Posteroanterior projection, L plain radiograph of the wrist, subsequent exam, diagnosis uncertain.
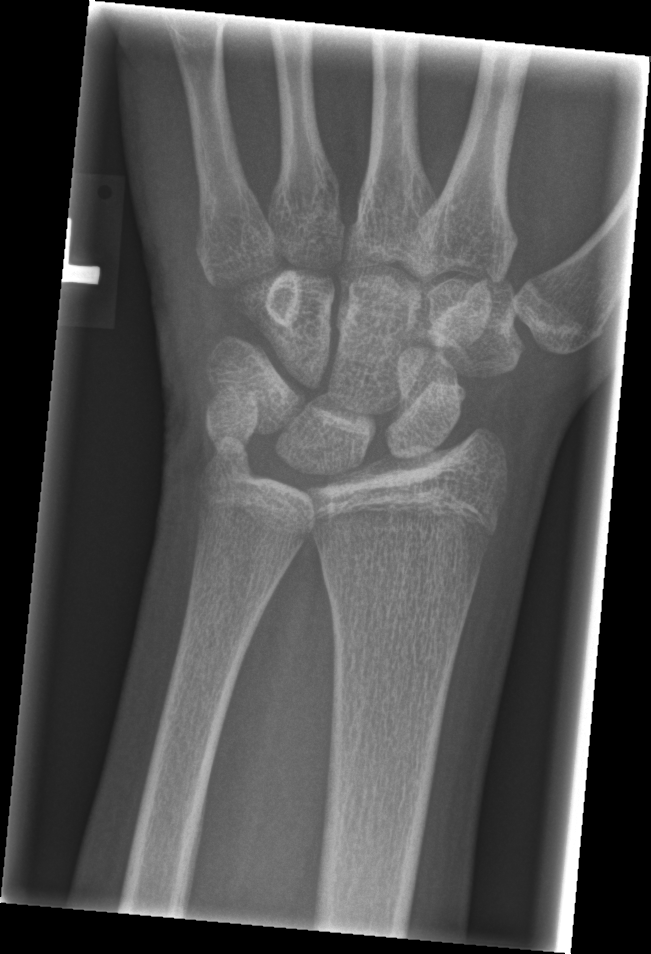
osteopenia: present
fracture: none labeled